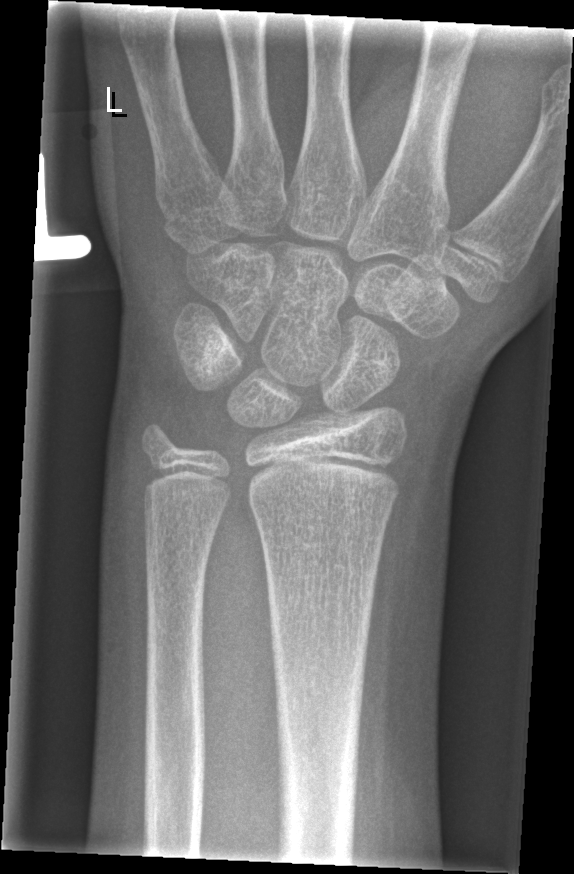
PA · L plain radiograph of the wrist · pediatric patient (girl, age 10.7) · index exam
No fracture labeled.